Left wrist X-ray | PA/AP | 14.9-year-old male | presentation radiograph 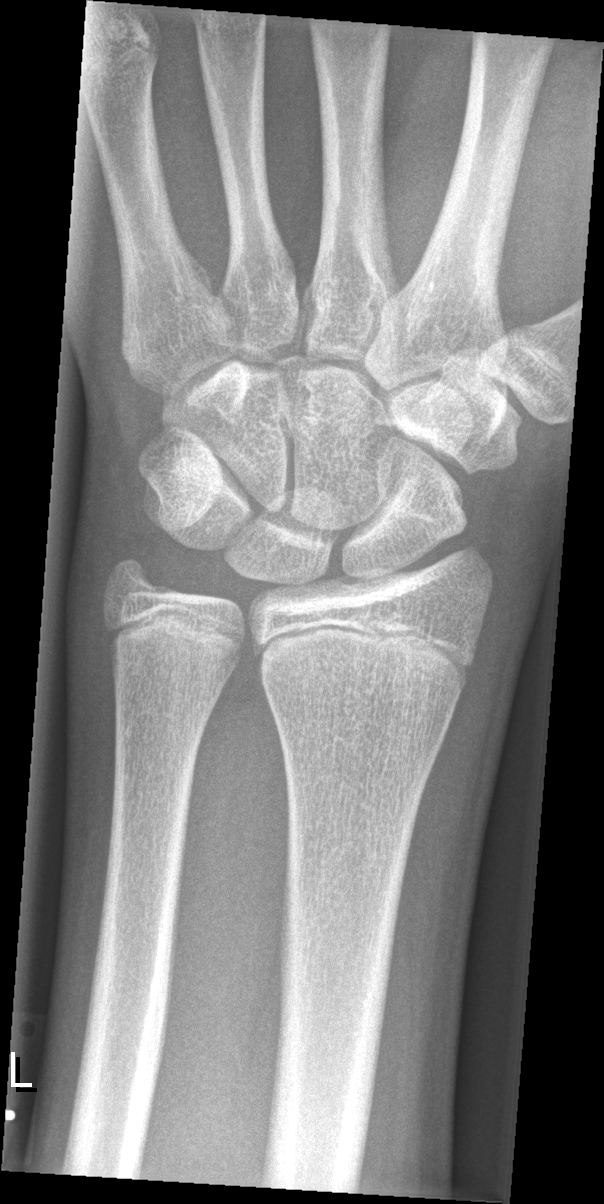
No fracture bounding box.